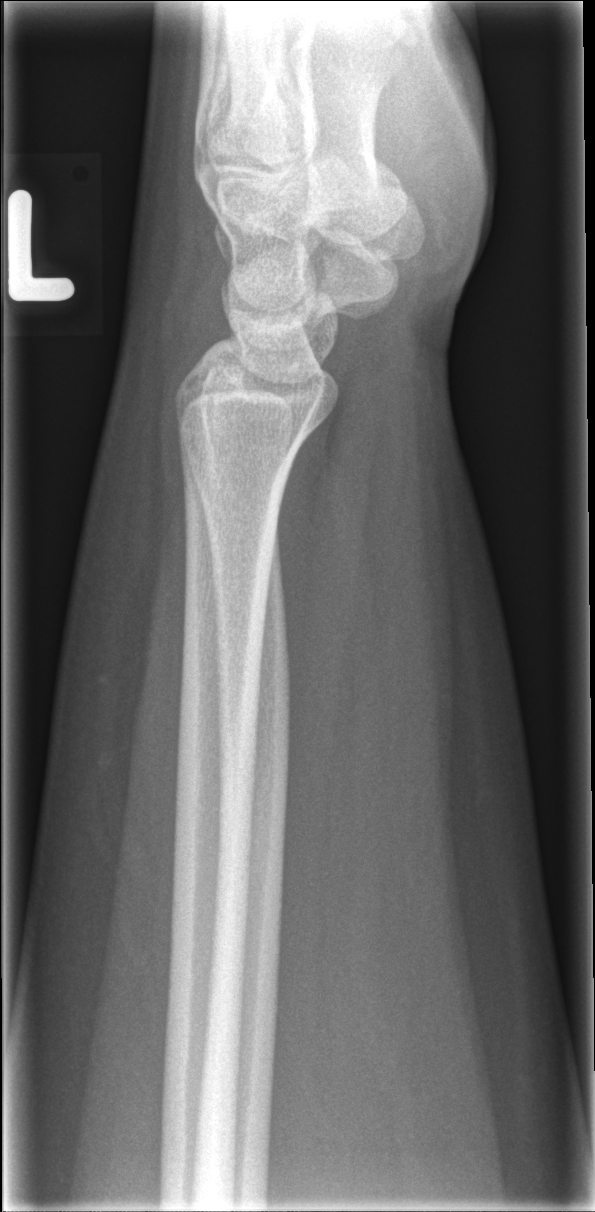

Lt wrist X-ray | lat projection:
FINDINGS: No Fx annotated.